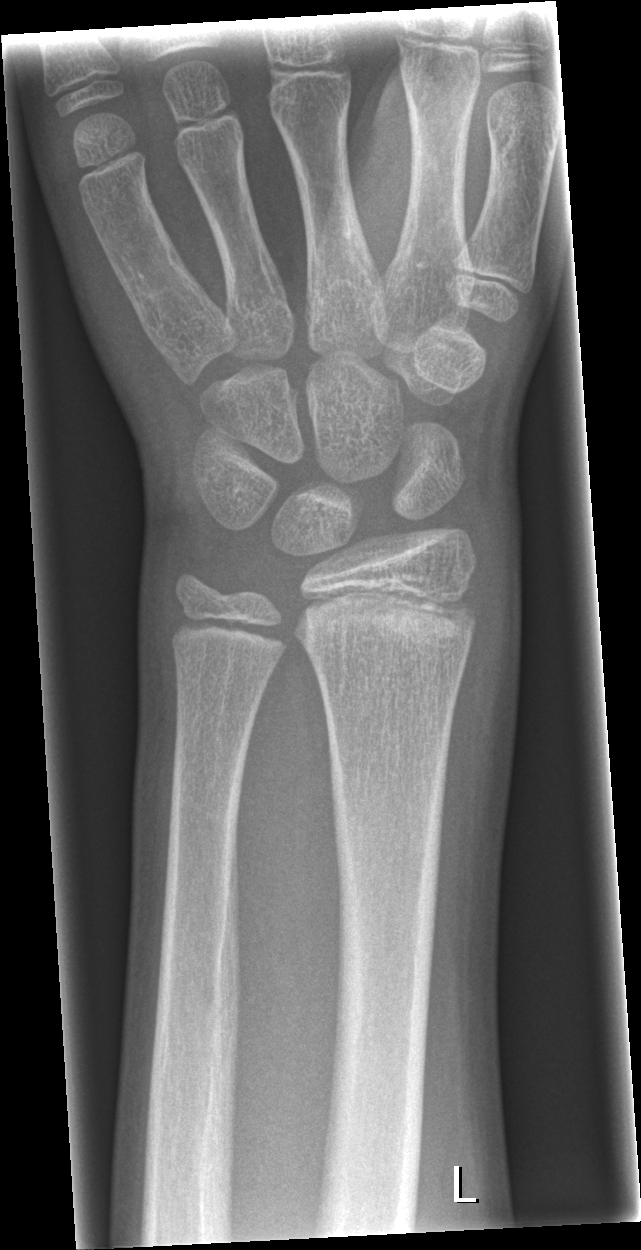 Left wrist XR · PA projection —
FINDINGS: AO code 23r-E/2.1. One Fx at (302, 582, 479, 633).